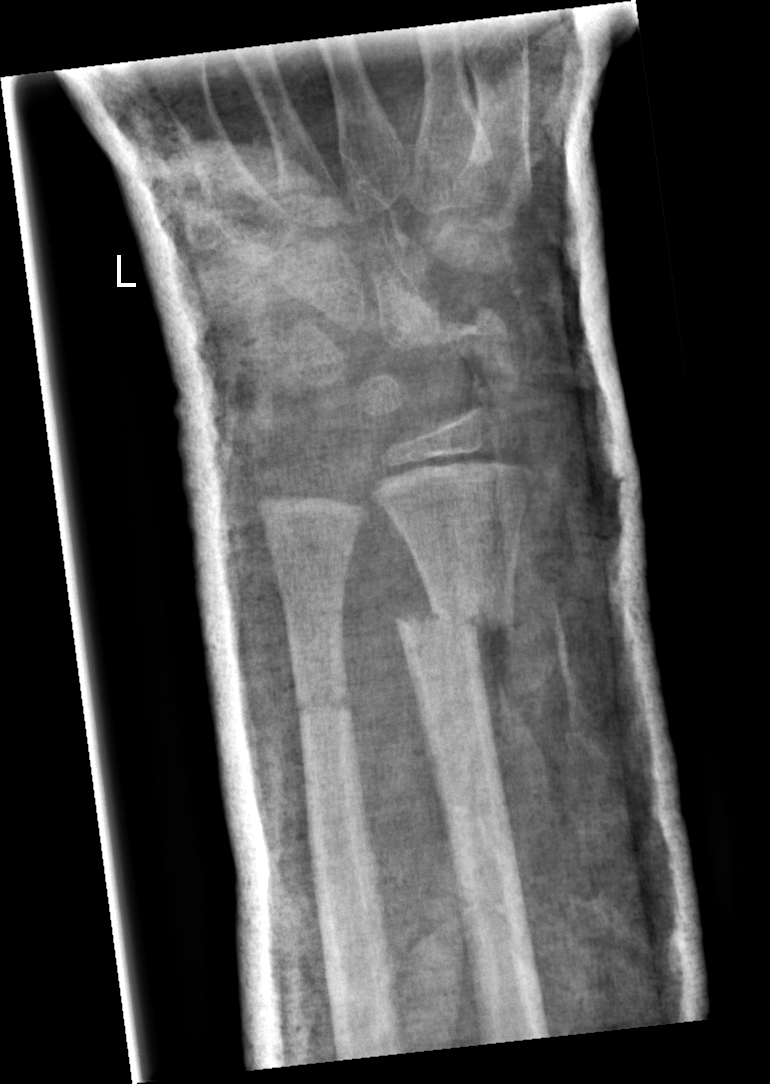
PA/AP projection · left wrist plain film.
• Bone fractures — 391,593,519,640
  289,676,361,733.